Lateral; Lt wrist XR; 3.3y M; image size 469x768

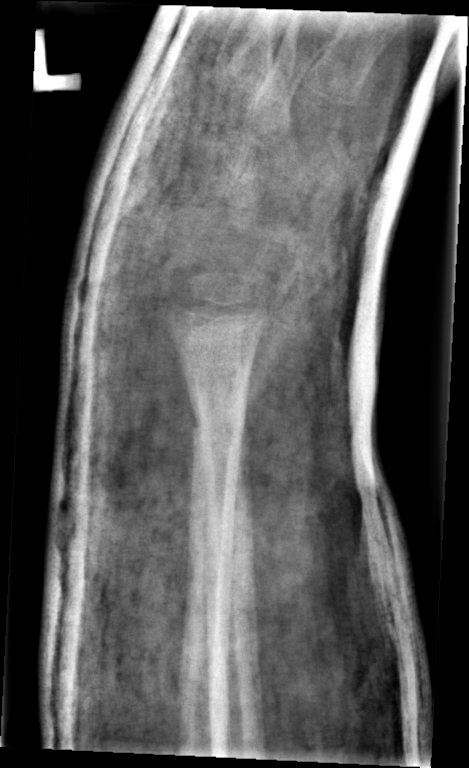
One fracture at bbox(187, 403, 250, 449).
AO code 23r-M/3.1; 23u-M/2.1.